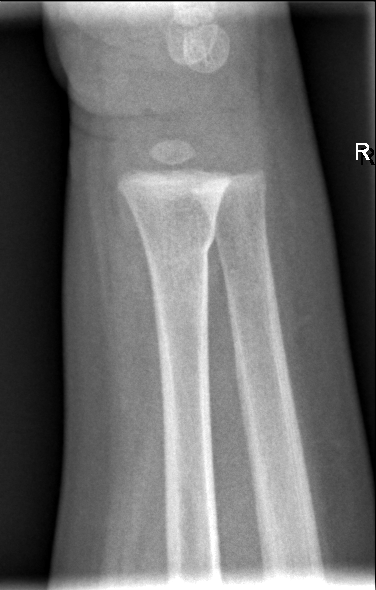

R wrist plain film; oblique projection.
Pixel coordinates, top-left origin, xyxy.
AO/OTA classification: 23r-M/2.1.
Bone fracture: bbox(139, 218, 218, 272).